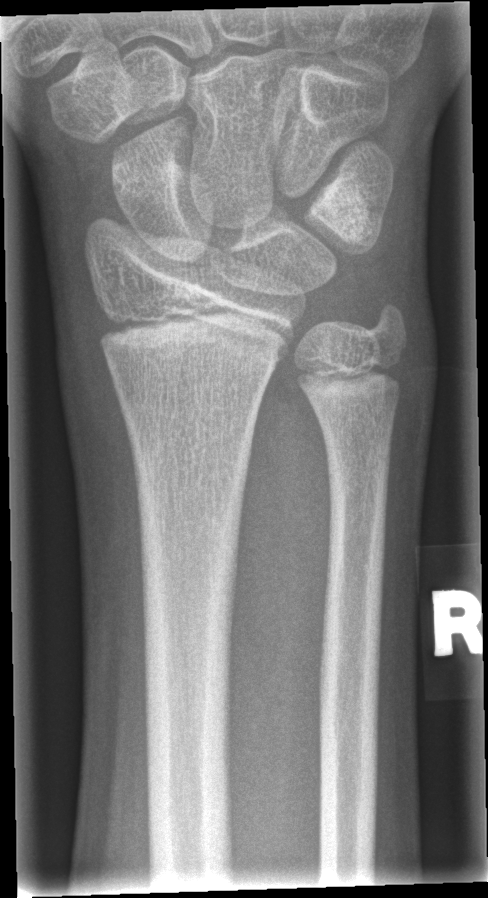 Right plain radiograph of the wrist; PA/AP projection; age 12.7 y, male; detector: Siemens.
  fracture: none labeled